Lateral | Lt wrist plain film | pediatric patient (boy, age 16) | 550 by 1062 pixels
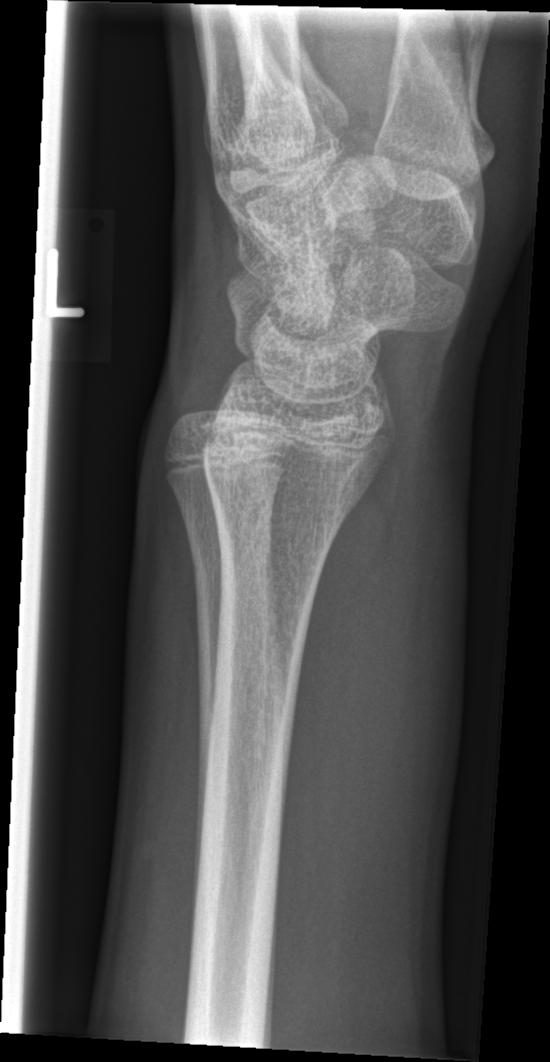

soft-tissue swelling: (left=248, top=394, right=469, bottom=969)
pronator sign: 1 @ (left=275, top=468, right=400, bottom=849)
fracture: none labeled